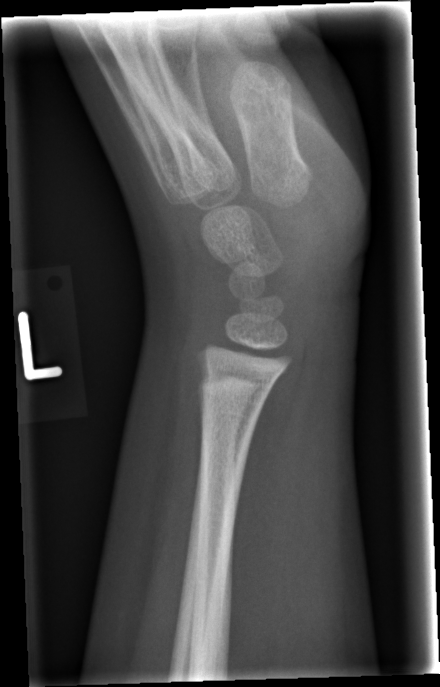
Lat view · left wrist plain film:
No fracture labeled.